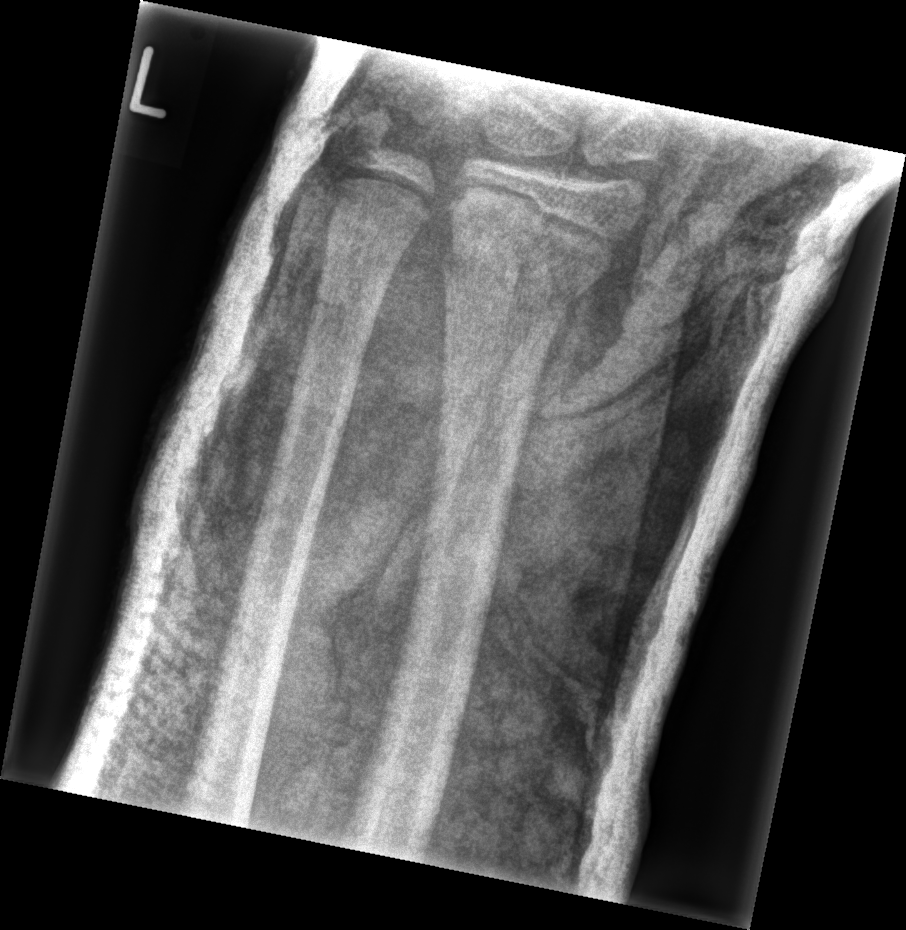

Left wrist radiograph · AP view · subsequent exam:
• Coordinates are [x1, y1, x2, y2] in image pixels.
• AO/OTA classification: 23r-M/3.1; 23u-E/7.
• Bone fracture: <438,220>-<594,314>, <336,106>-<404,167>.